Lt plain radiograph of the wrist · lateral projection · girl, 2.8 yo · follow-up study:

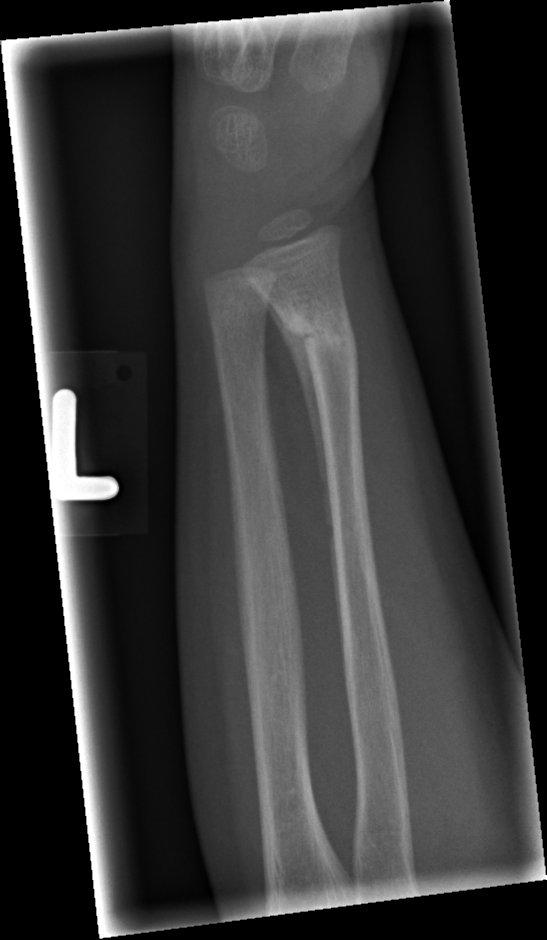 Decreased bone density (osteopenia).
Fx identified at 280 307 356 362; 205 283 274 339.
Periosteal thickening — 245 275 345 666.